Right wrist plain film; lat; age 11.7 y, male; 497 x 866 px: 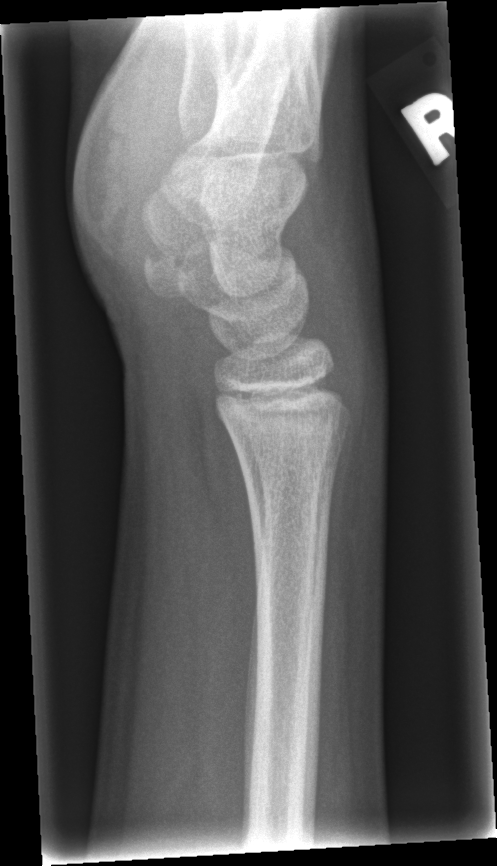 FINDINGS: Fracture: none labeled.